PA view, L wrist radiograph, male, 11.7 yo, detector: Siemens, image 74.6 mm wide —
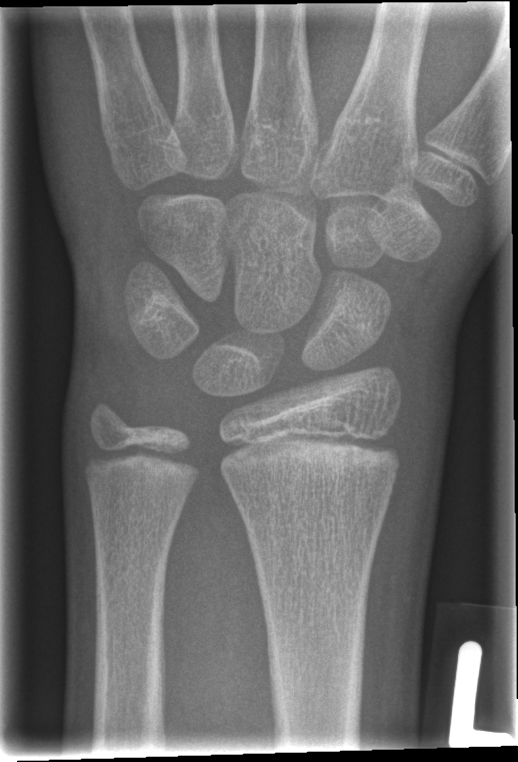 Findings: No Fx annotated.